Lt wrist radiograph · lateral view · cast present · detector: Siemens. 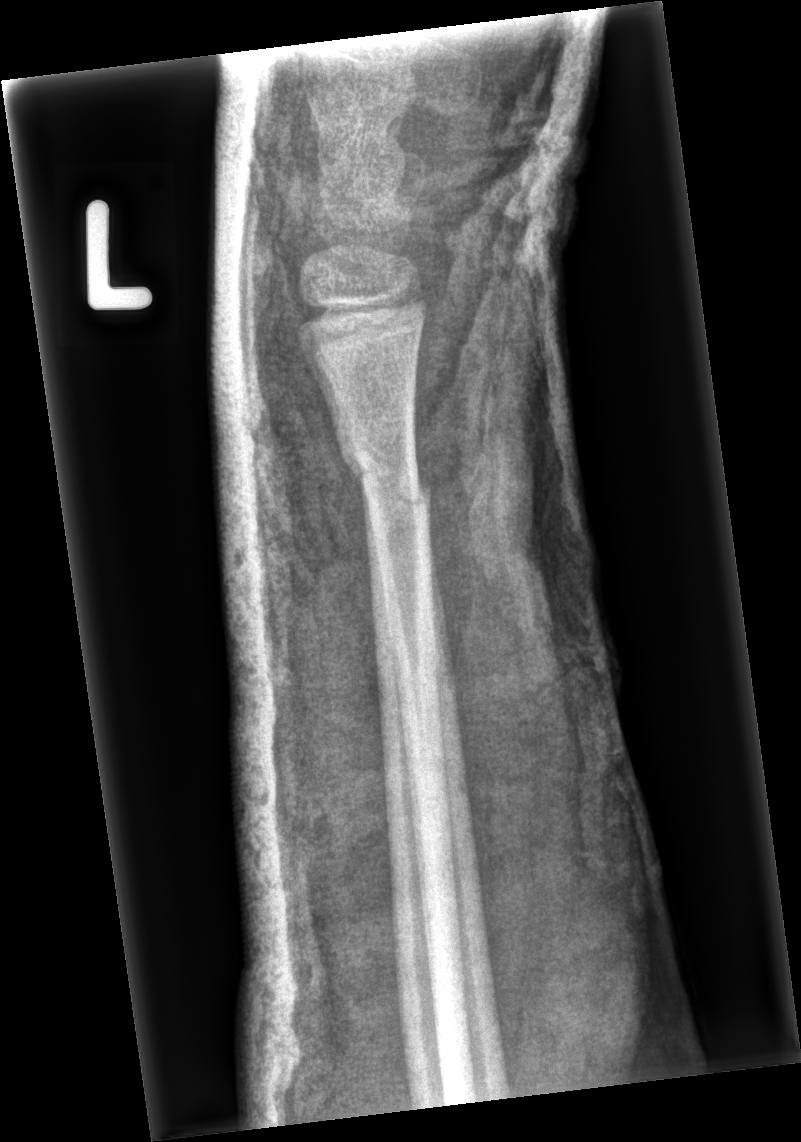

AO/OTA: 23r-M/3.1; 23u-M/2.1
Bone fracture: bbox(340, 442, 435, 520)